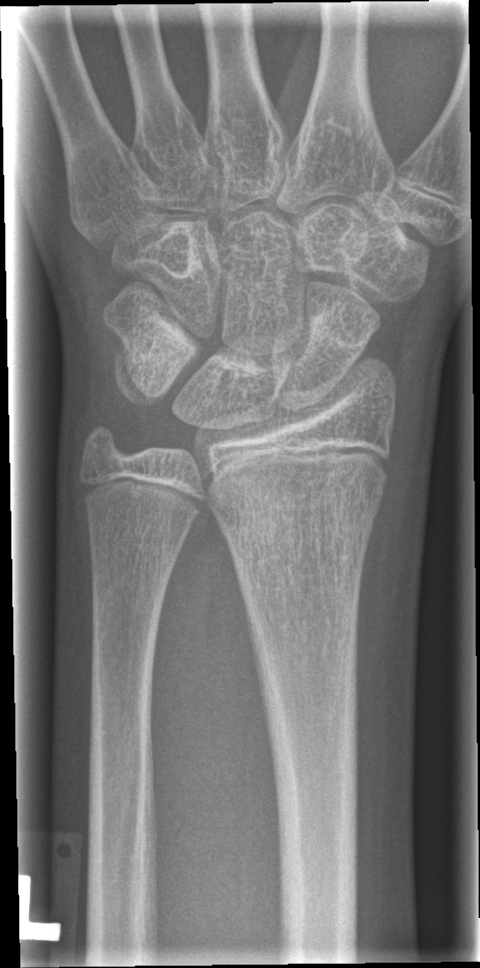 Left plain radiograph of the wrist, posteroanterior, follow-up study, image width 69.1 mm
• Pixel coordinates, top-left origin, xyxy.
• Fracture — <217,474>-<382,569>.